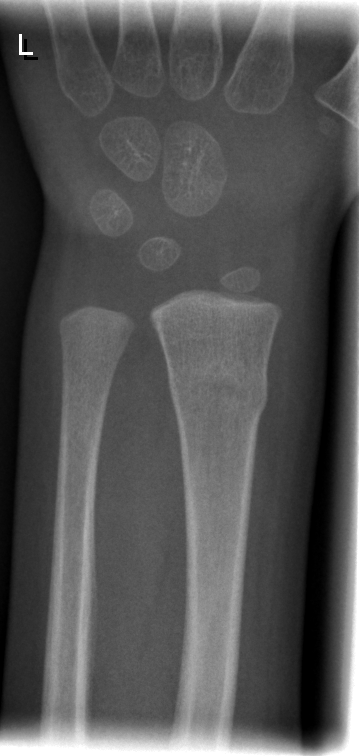
Lt wrist radiograph, PA/AP projection, follow-up
{"_coords": "coordinates are [x1, y1, x2, y2] in image pixels", "fracture": "165,357,270,422", "ao": "23r-M/2.1"}